Posteroanterior view, right wrist plain radiograph of the wrist, 624x1050 —

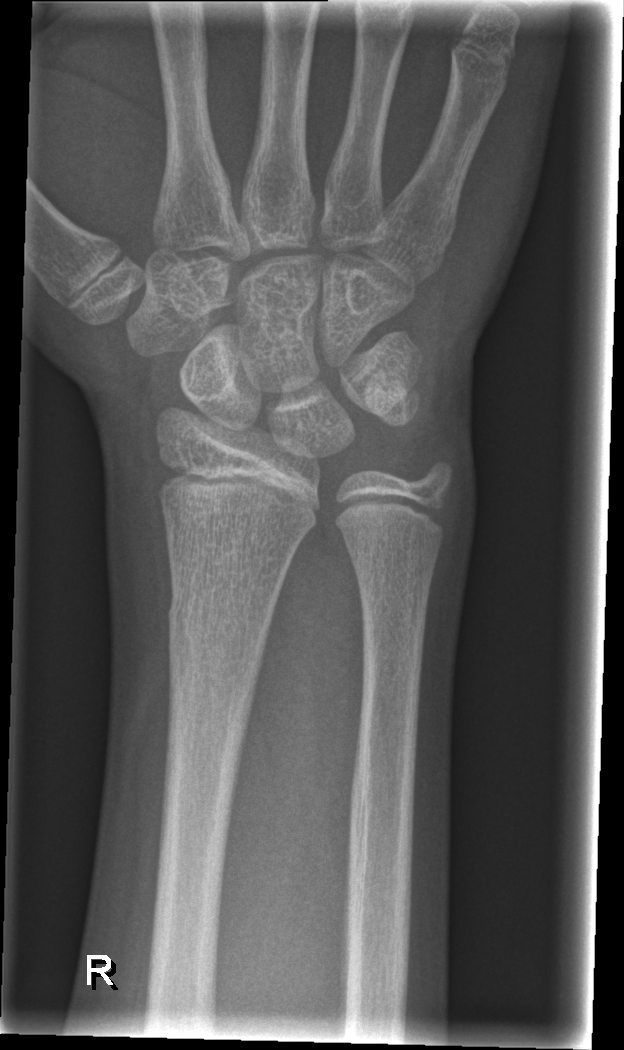 {
  "_coords": "coordinates are [x1, y1, x2, y2] in image pixels",
  "fracture": "163,585,277,668"
}